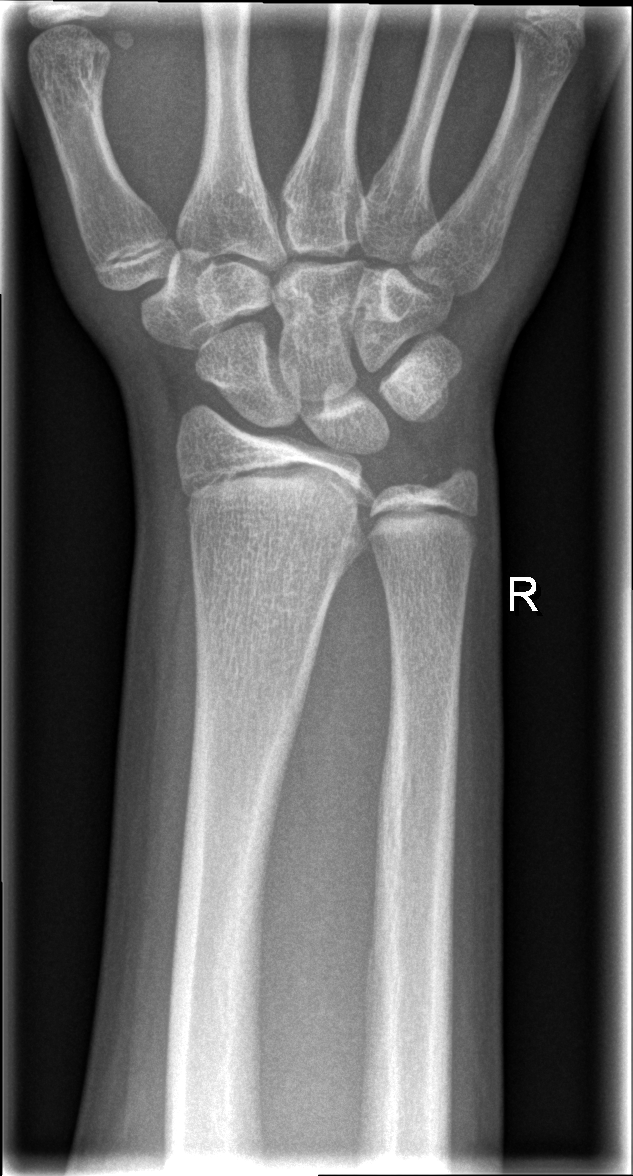 Rt wrist plain film | AP view | 13.8y F | image width 91.2 mm —
(pixel coordinates, top-left origin, xyxy)
bone fracture: 2 @ [173, 455, 378, 544]; [397, 457, 486, 524]